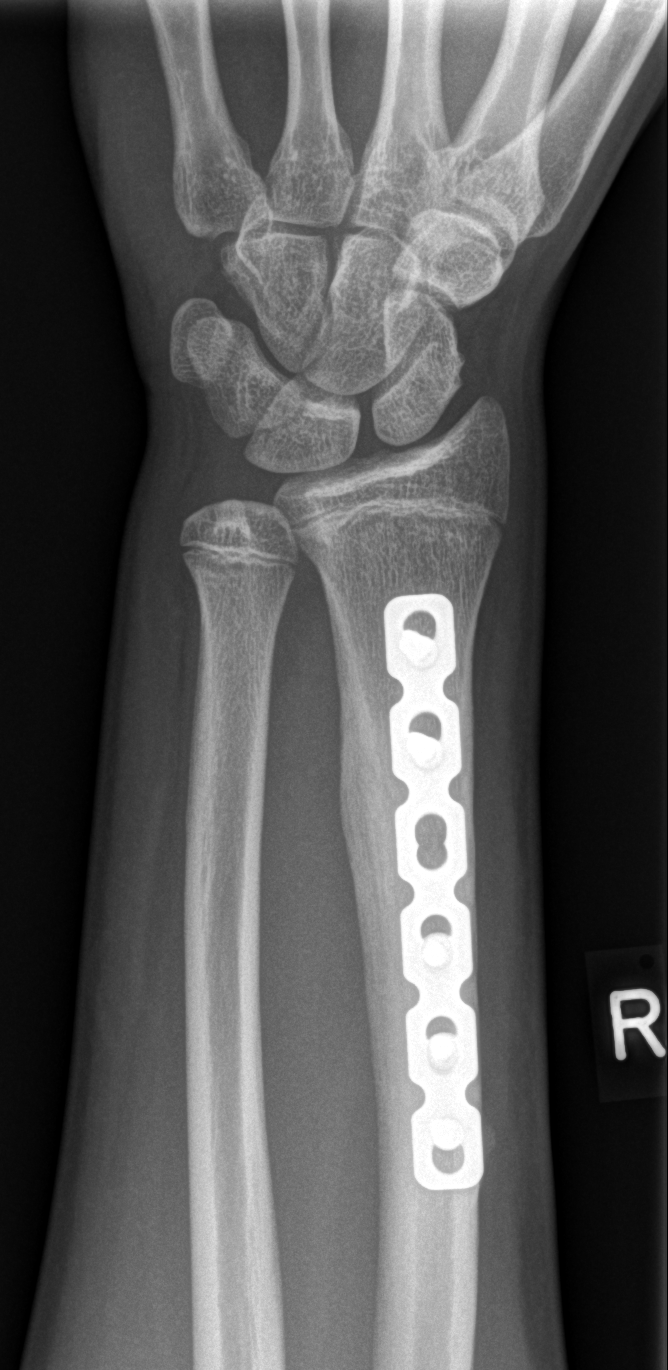 Posteroanterior projection, right wrist XR, pediatric patient (male, age 16.3), follow-up —
* Boxes as x1,y1,x2,y2 (top-left / bottom-right, pixel units).
* Metallic hardware identified at <381,590>-<485,1193>.
* No fracture bounding box.